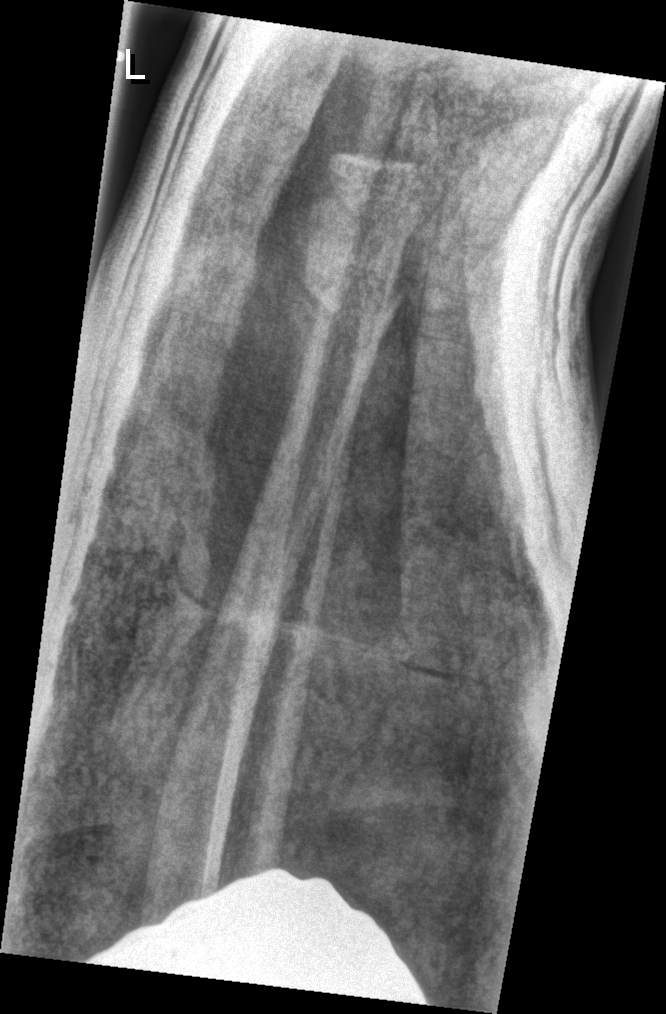
Lateral; Lt wrist plain film; 8.7y M; follow-up study; detector: Siemens:
  # pixel coordinates, top-left origin, xyxy
  metal: <81,862>-<436,1010>
  ao: 23-M/3.1
  fracture: 1 @ <293,258>-<408,341>